R wrist radiograph; lat projection; age 12.9 y, girl; imaged through cast — 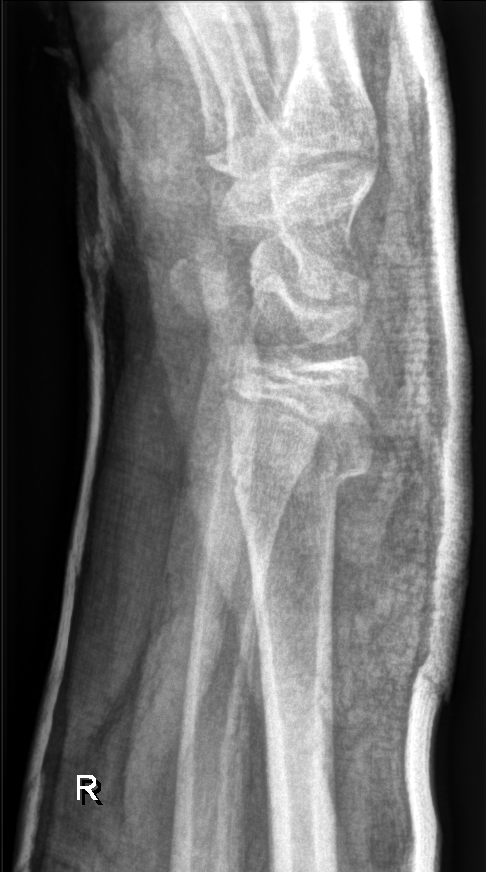
fracture: [226, 443, 377, 512]